Lat, Lt wrist X-ray, pediatric patient (female, age 14.7). 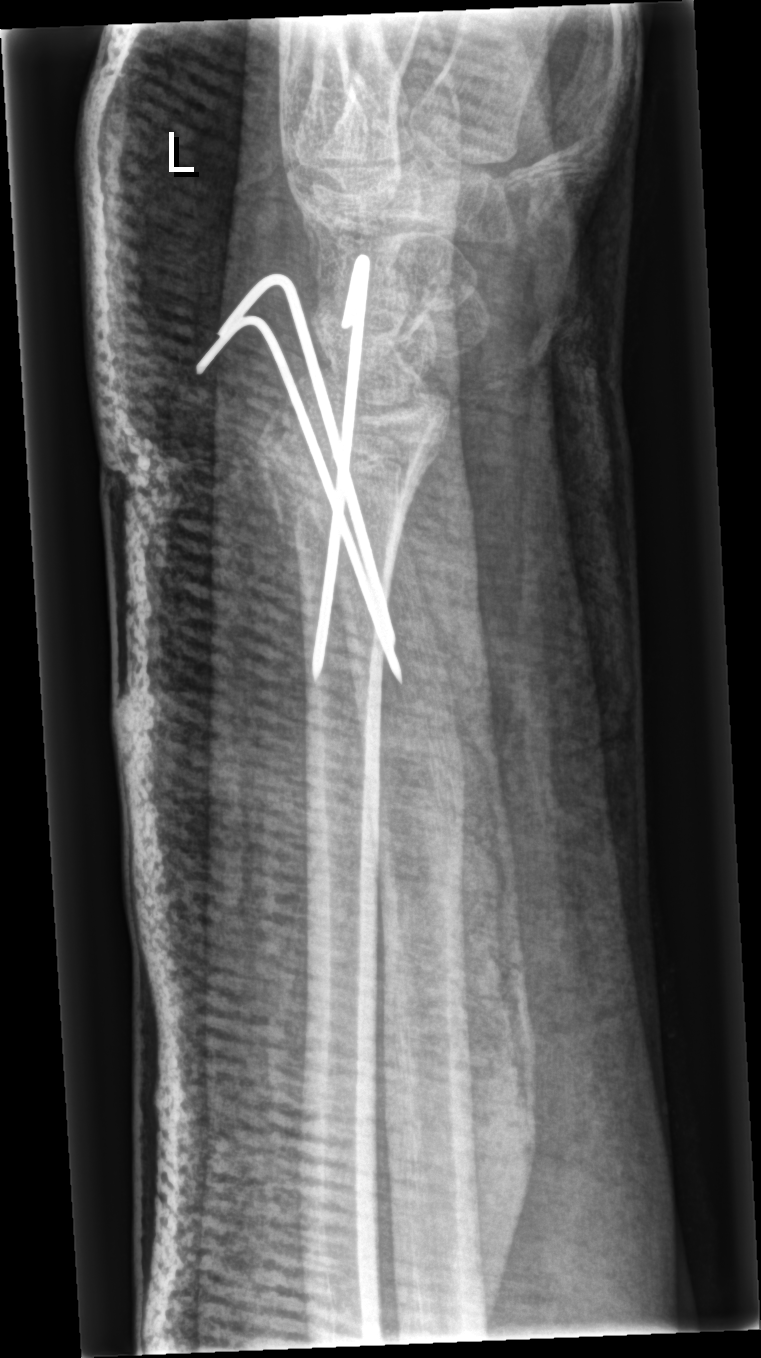

(bounding boxes in image-pixel xyxy)
AO code: 23r-M/3.1
fracture: 1 @ bbox(257, 412, 429, 522)